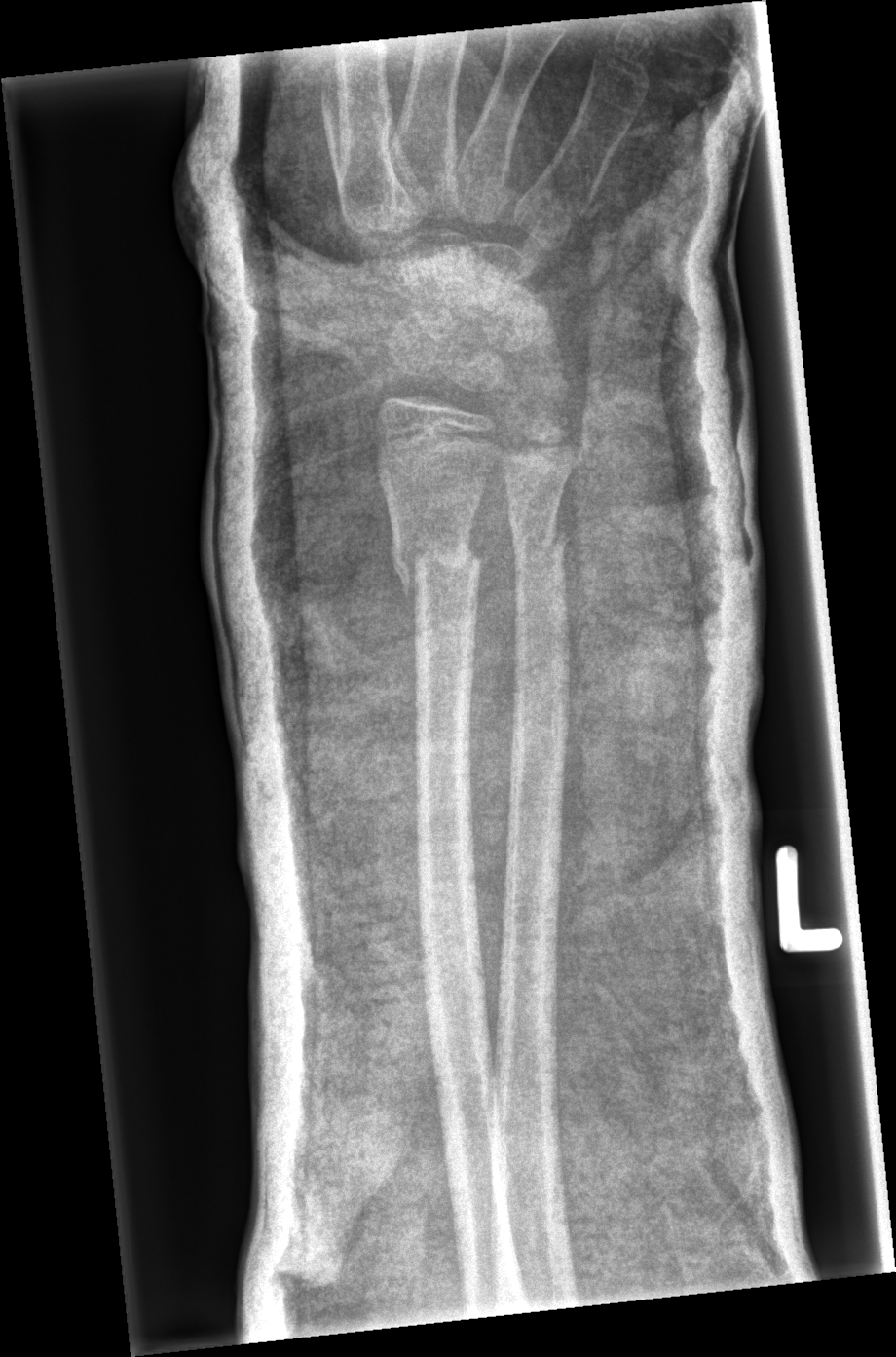
Left wrist X-ray; AP view; age 7 y, boy; subsequent exam
Fracture: <386,529>-<486,606>; <507,517>-<571,571>.